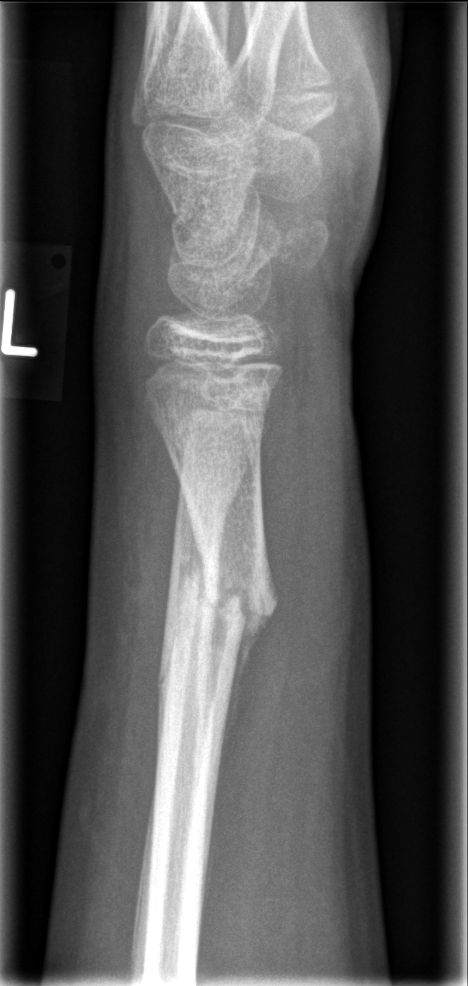 L wrist X-ray · lat · girl, 9.8 yo:
# bounding boxes in image-pixel xyxy
ao: 22r-D/4.1; 22u-D/2.1; 23u-M/2.1
periostealreaction: 1 @ 219 603 278 759
osteopenia: present
fracture: 1 @ 162 553 283 673